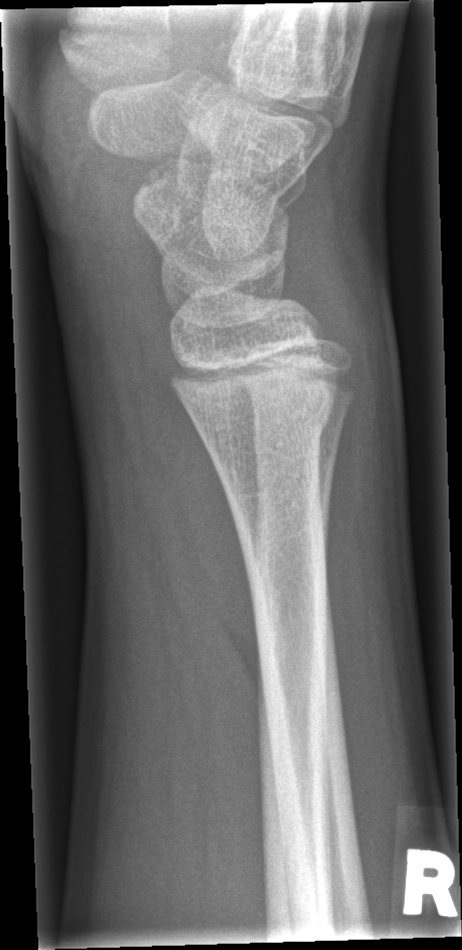

Right plain radiograph of the wrist; lateral projection; initial study; 462 by 950 pixels:
(coordinates are [x1, y1, x2, y2] in image pixels)
Pronator sign = (141, 347, 263, 680)
Bone fracture = 1 @ (176, 389, 336, 453)